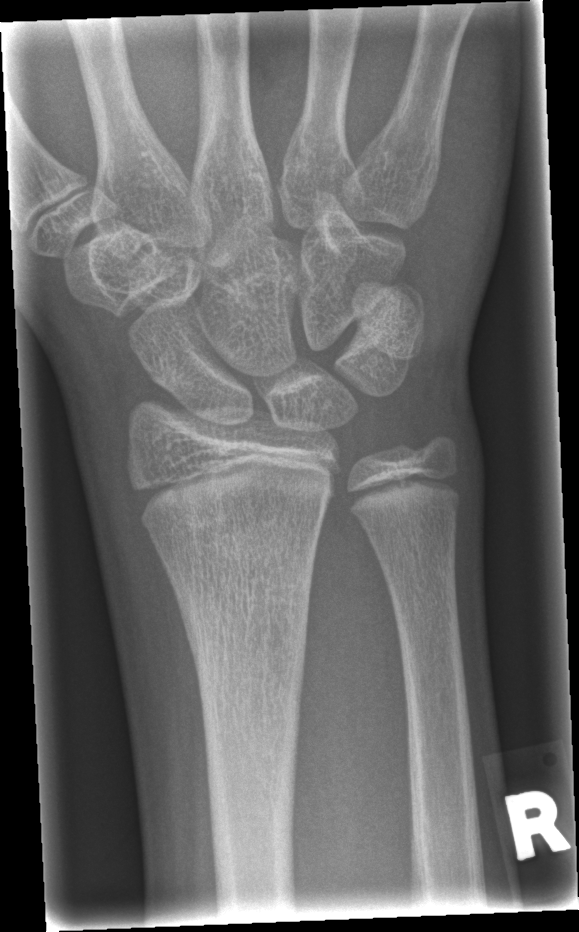 AP projection | right wrist X-ray | image size 579x932
bone fracture = 1 @ (161, 525, 318, 710)
AO/OTA = 23r-M/3.1